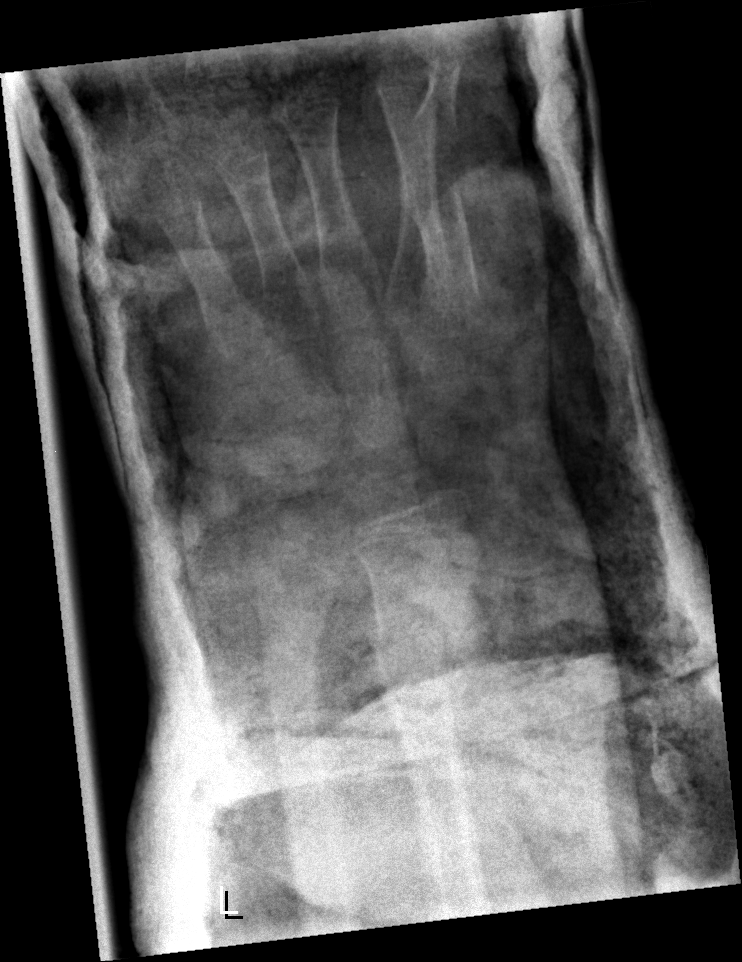
Posteroanterior projection | Lt plain radiograph of the wrist | imaged through cast.
fracture = 2 @ 367,605,472,684; 254,607,325,662
AO/OTA = 23r-M/3.1; 23u-M/2.1